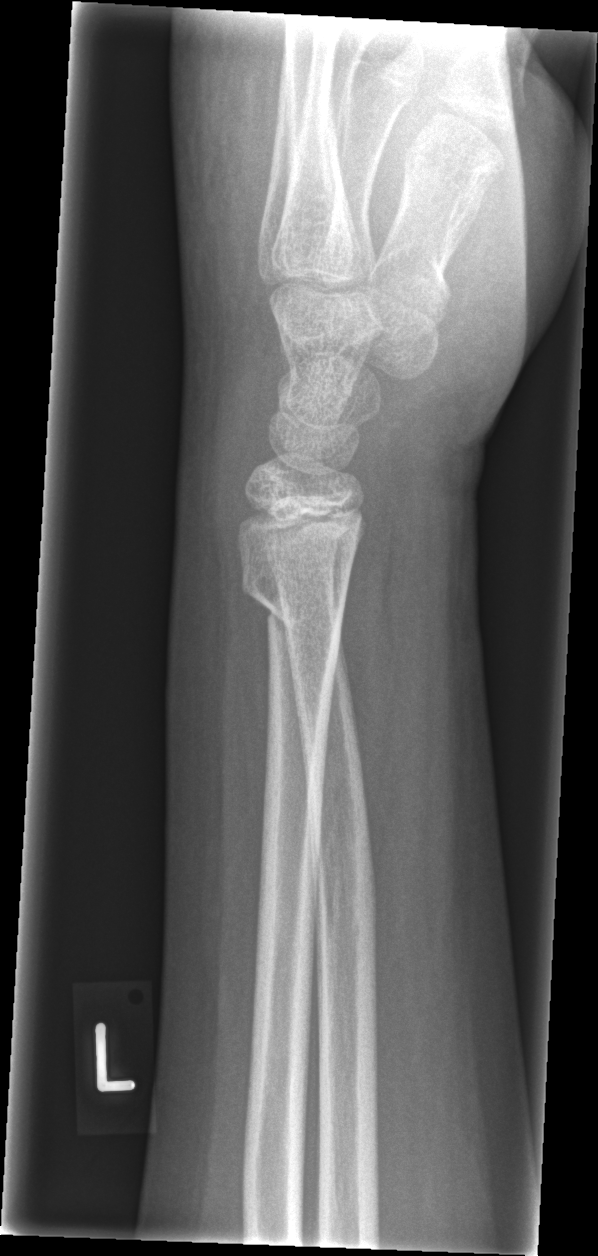 Lateral · Lt plain radiograph of the wrist · pediatric patient (boy, age 11.7) · 598 by 1256 pixels
softtissue: (left=164, top=42, right=274, bottom=354)
fracture: 1 @ (left=235, top=561, right=350, bottom=639)